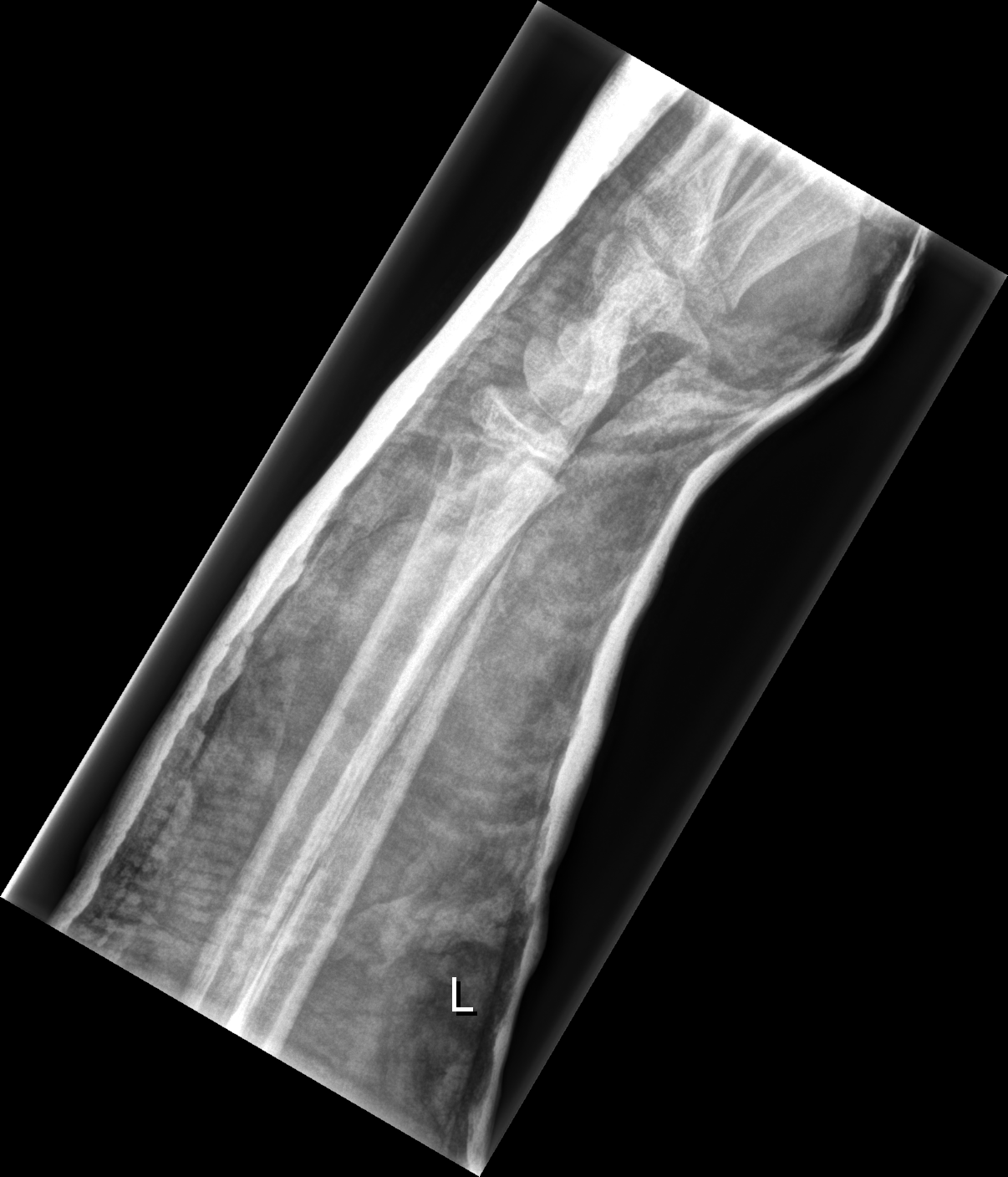
Lat view | Lt wrist XR | imaged through cast | image width 173.7 mm:
Boxes as x1,y1,x2,y2 (top-left / bottom-right, pixel units). Fracture classified AO/OTA 23r-E/2.1; 23u-E/7. One periosteal reaction at <429,437>-<454,500>. Fx identified at <430,415>-<575,532>.